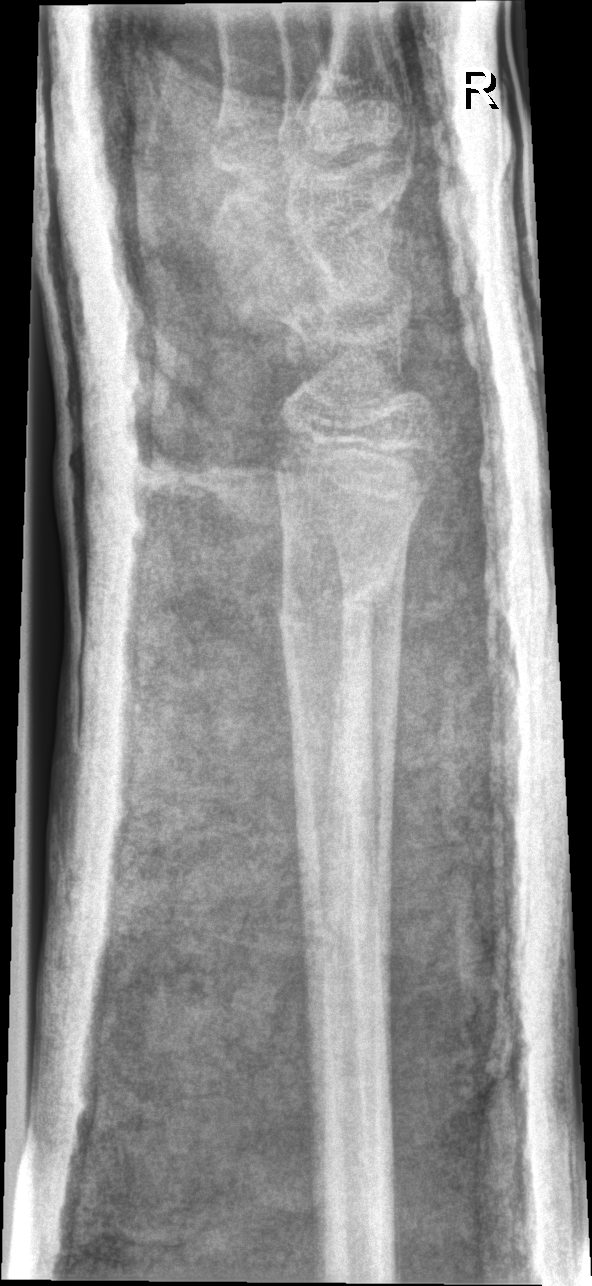 Right wrist plain film; lat; pediatric patient (male, age 15.4); subsequent exam; image 85.2 mm wide
Boxes as x1,y1,x2,y2 (top-left / bottom-right, pixel units).
Bone fracture: [x1=272, y1=560, x2=397, y2=640].
AO code 23r-M/3.1; 23u-M/2.1; 23u-E/7.